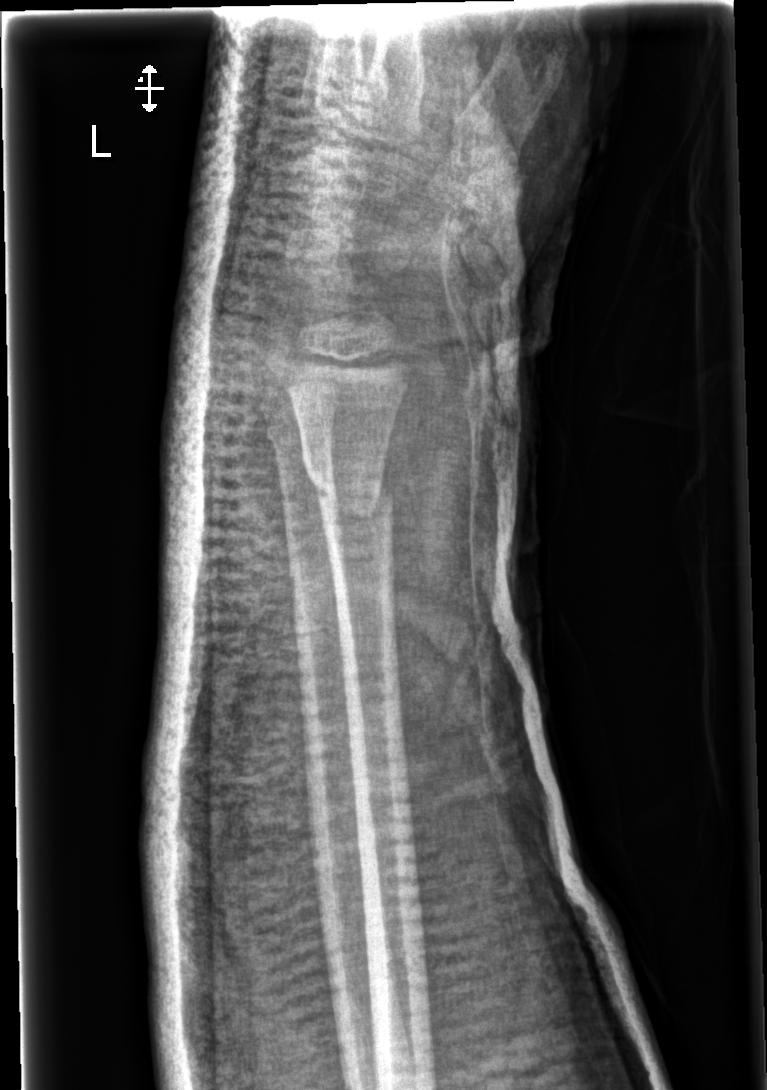 Lt wrist plain film, lat, 6.4-year-old male, imaged through cast, acquired on Siemens —
(pixel coordinates, top-left origin, xyxy)
bone fracture: 303 458 395 526; 259 407 334 468
AO/OTA: 23r-M/3.1; 23u-M/2.1